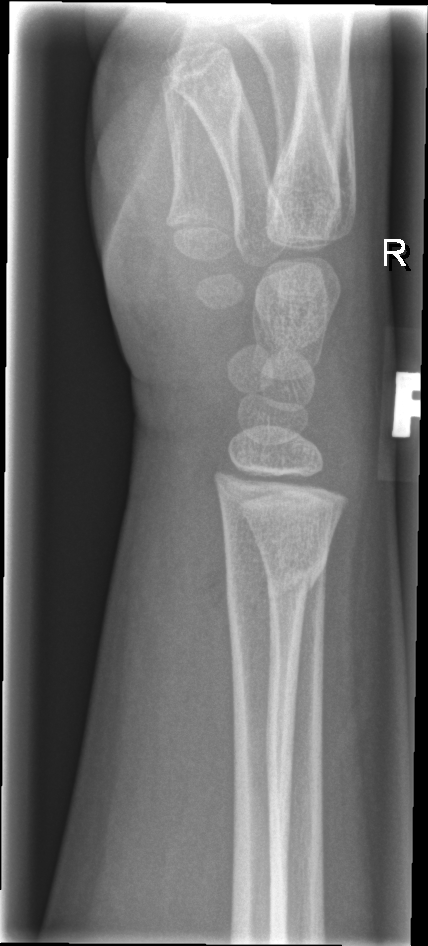
Lat projection · right wrist X-ray · initial study · 428 x 946 px —
(bounding boxes in image-pixel xyxy)
Bone fracture: 1 @ (left=222, top=538, right=331, bottom=619)